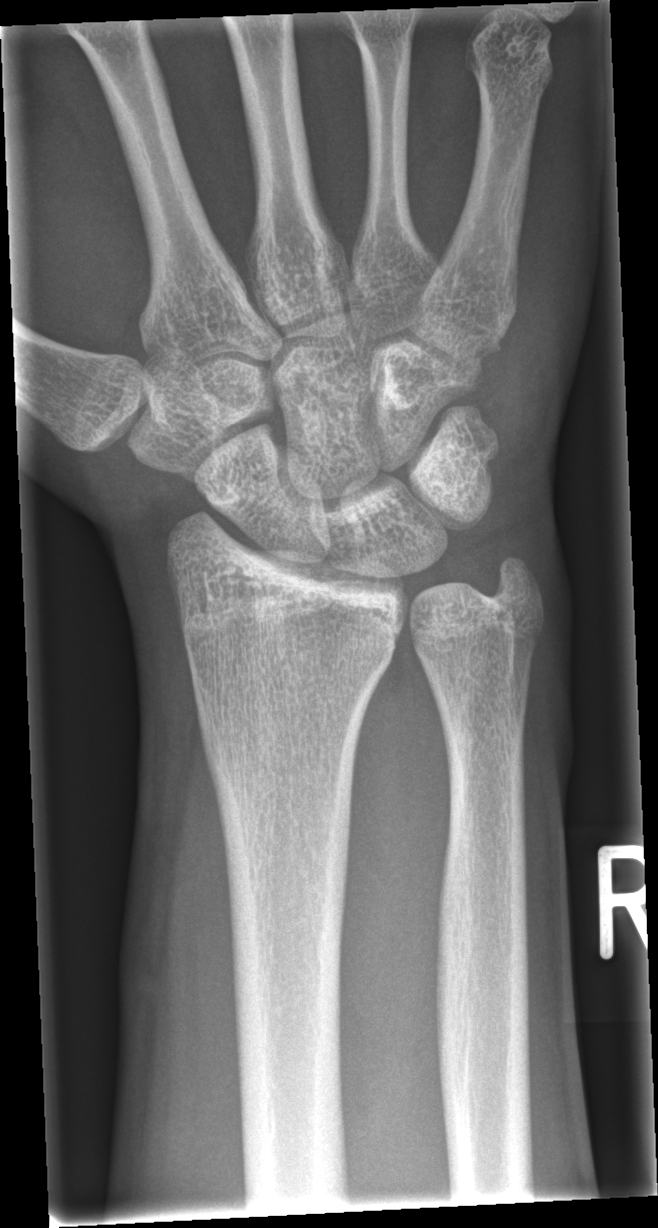

Right wrist X-ray, PA/AP projection, image 94.8 mm wide
bone fracture: none labeled